Frontal · left wrist X-ray · 114.0 mm image width.
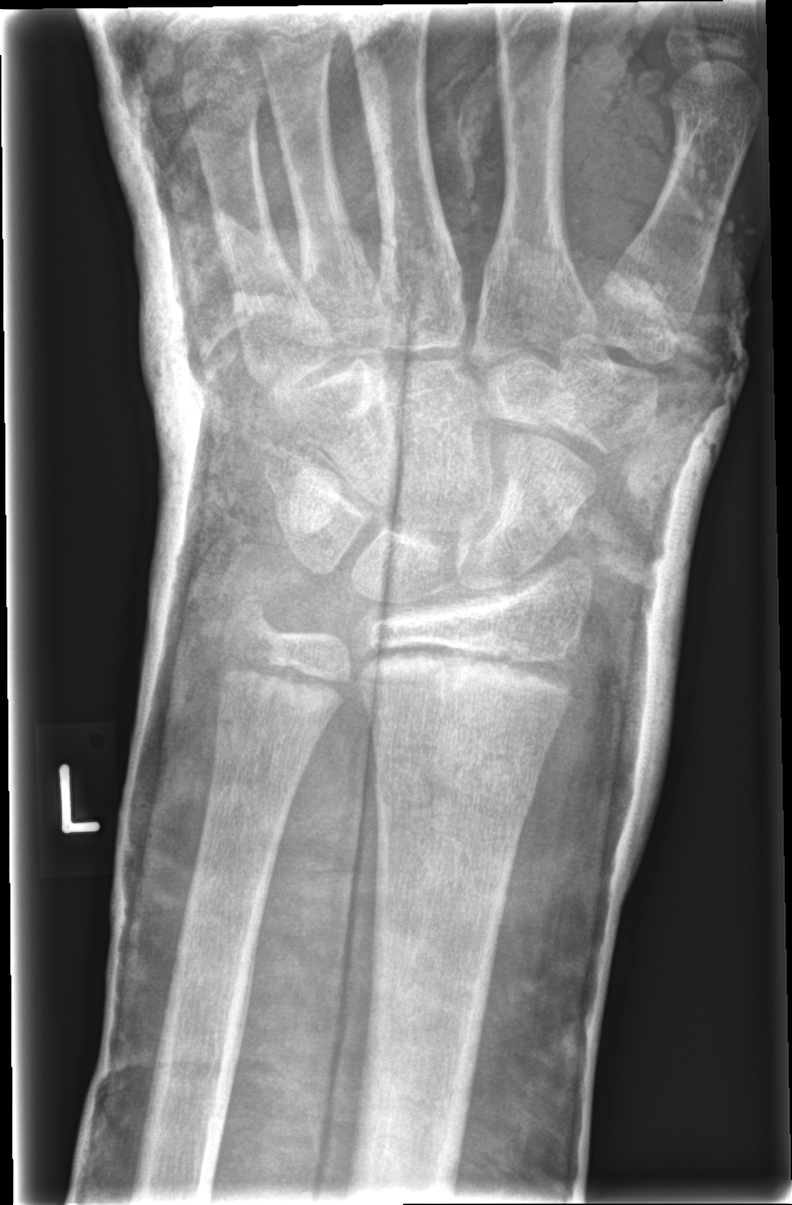 FINDINGS — (coordinates are [x1, y1, x2, y2] in image pixels) Two bone fractures at [365, 738, 544, 834]; [219, 583, 290, 650].